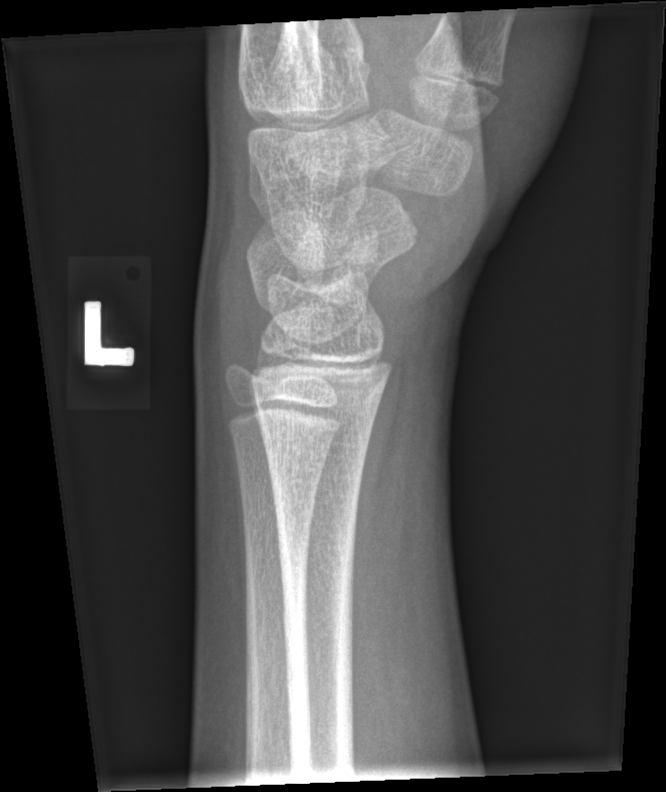
Lat view | Lt pediatric wrist radiograph.
No Fx annotated.